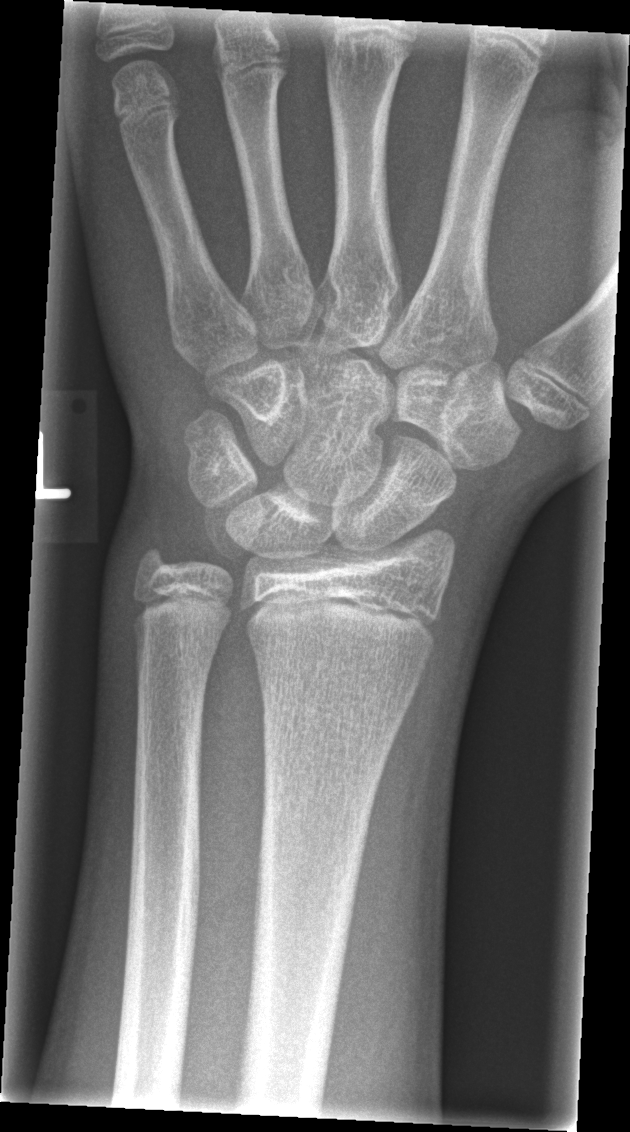

Left wrist X-ray; PA projection; age 12.1 y, girl; image 90.7 mm wide:
Q: Locate any fractures.
A: Fracture: none labeled